L pediatric wrist radiograph; posteroanterior; 582 by 858 pixels
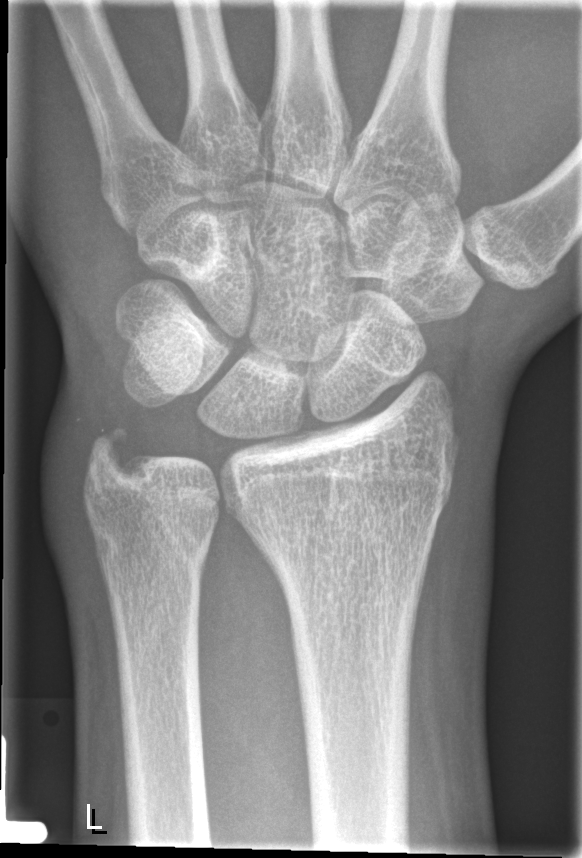
• AO/OTA classification: 23r-M/2.1; 23u-E/7.
• Fx — 228 419 463 522 | 82 417 156 491.